Lateral projection | right plain radiograph of the wrist | cast present —

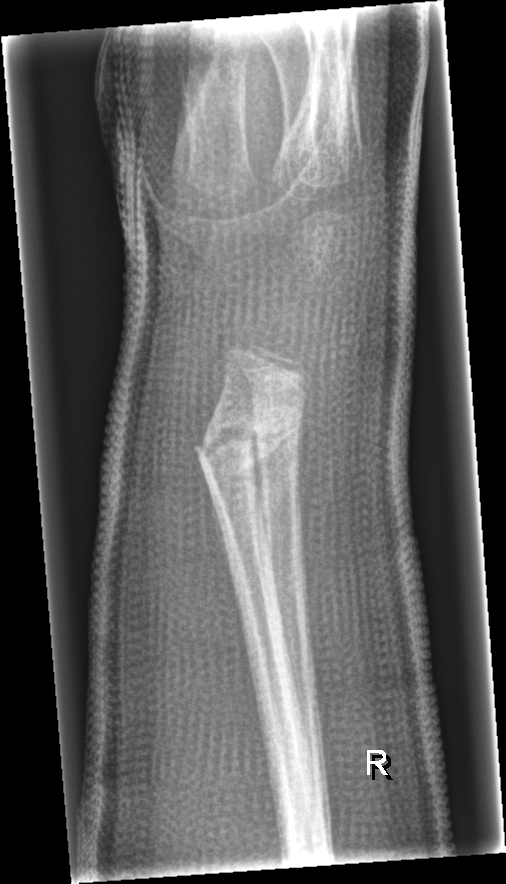
FINDINGS: Bone fracture identified at bbox(188, 400, 304, 484). AO code 23r-M/3.1.